Lat projection; L plain radiograph of the wrist; 400 x 836 px —
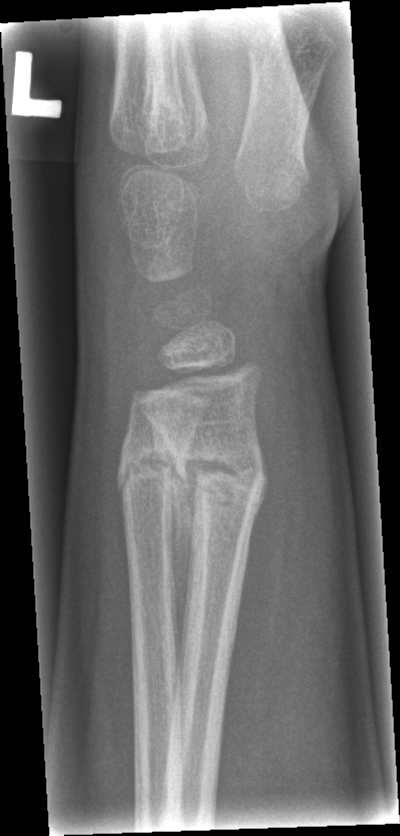

(boxes as x1,y1,x2,y2 (top-left / bottom-right, pixel units))
periosteal thickening = [151, 419, 197, 679]
AO classification = 23-M/3.1
Fx = 2 @ [162, 444, 268, 511]; [112, 443, 191, 496]
osteopenia = present